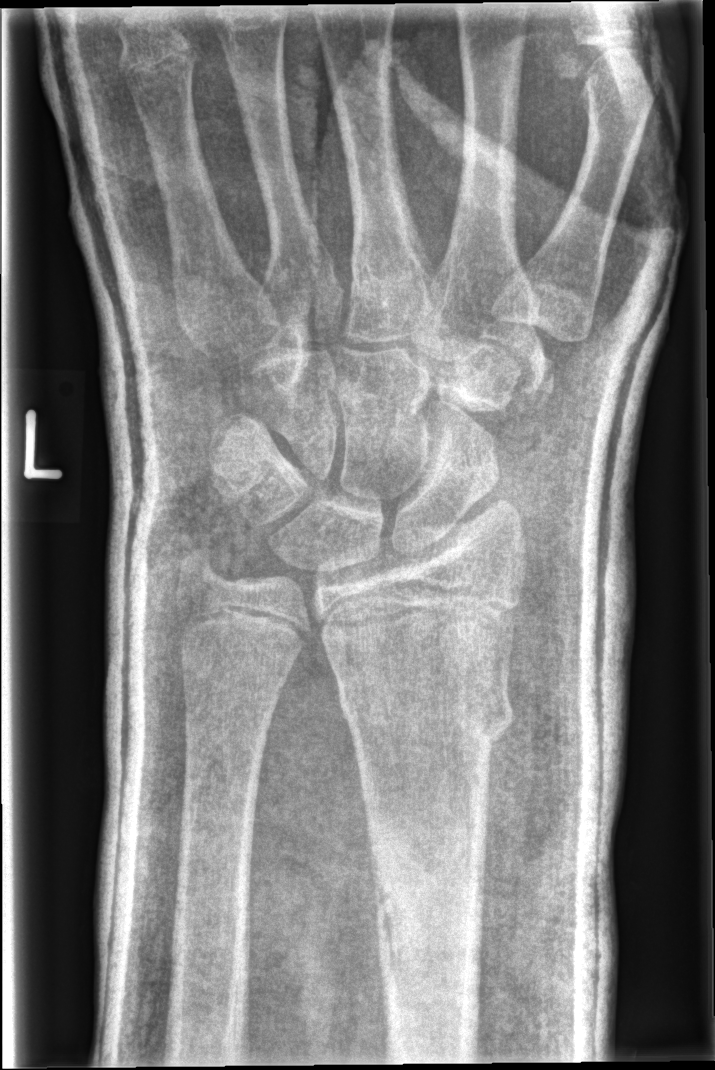 Left wrist XR; PA; 12.9y F; image size 715x1070
FINDINGS — (coordinates are [x1, y1, x2, y2] in image pixels) Fracture — (336, 666, 519, 746). AO code 23r-M/3.1; 23u-E/7.